Left wrist plain film | AP view | 9.5y M | detector: Siemens | image width 71.4 mm 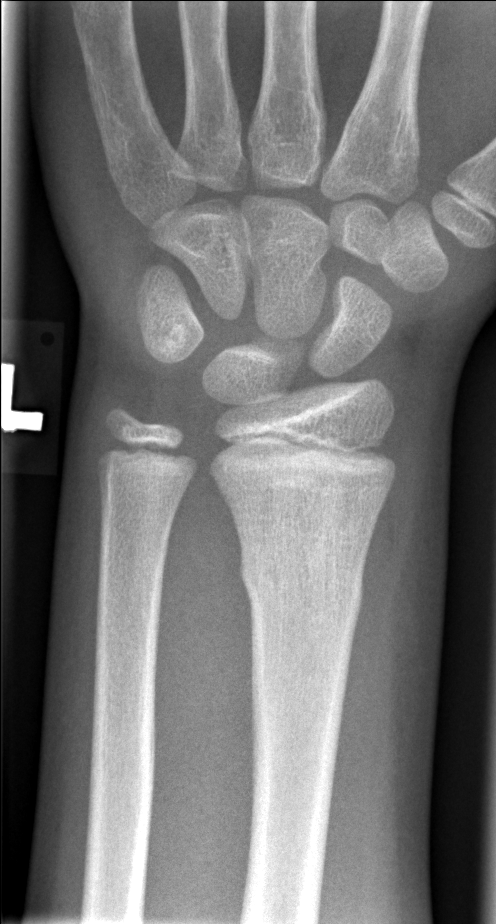
Fracture: 1 @ (left=238, top=544, right=366, bottom=615)
AO classification: 23r-M/2.1